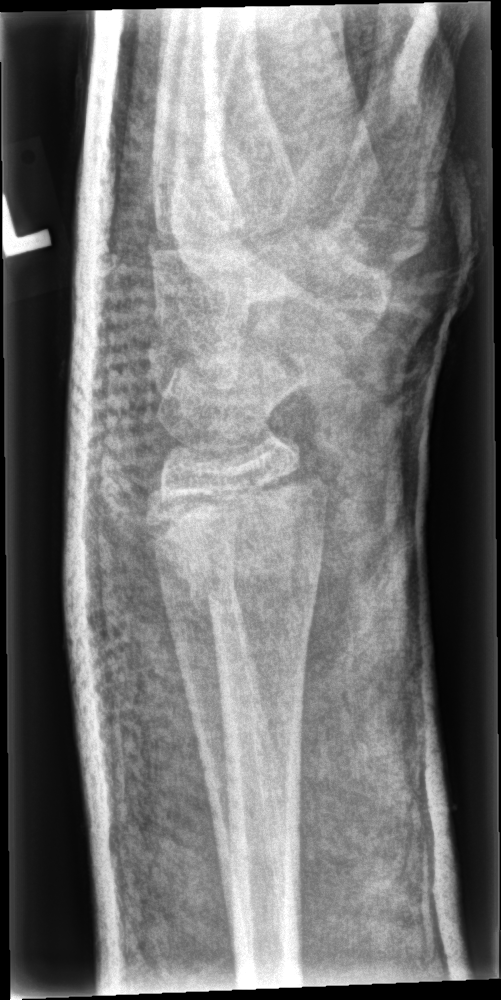

Lateral; L wrist radiograph; age 10.9 y, female; follow-up study; in cast; detector: Siemens:
Bone fracture = (148, 522, 329, 629)
AO/OTA = 23r-M/3.1; 23u-E/7